AP projection | Rt pediatric wrist radiograph | age 14.2 y, girl | initial study | 92.6 mm image width 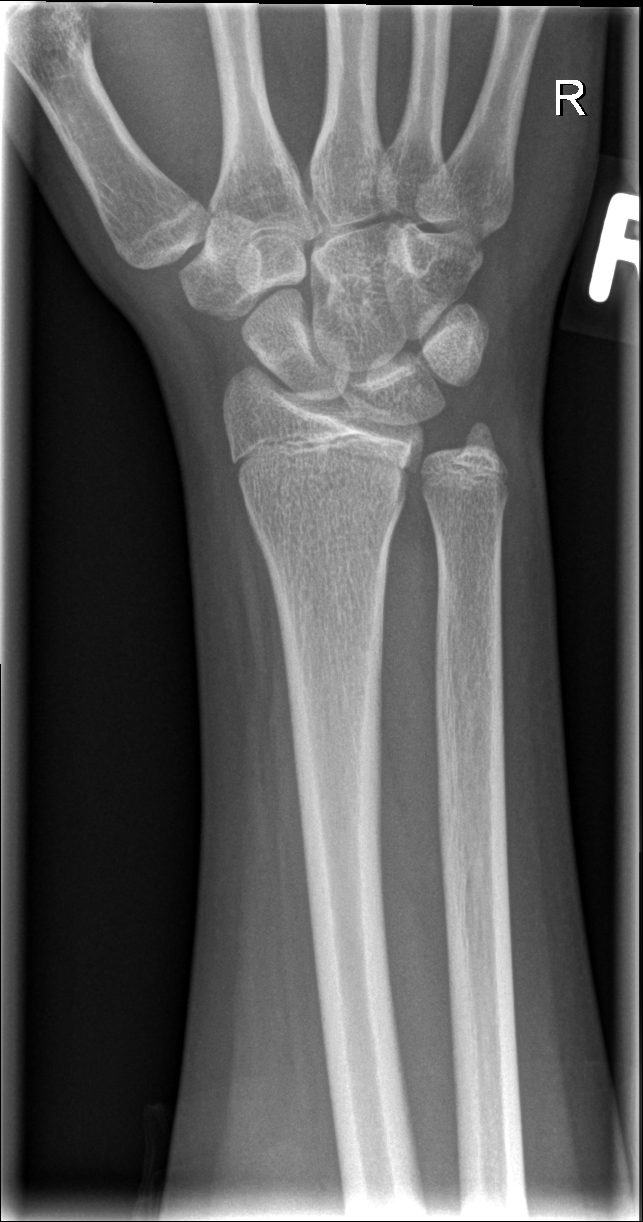

FINDINGS: Fracture present, though not clearly seen in this view.